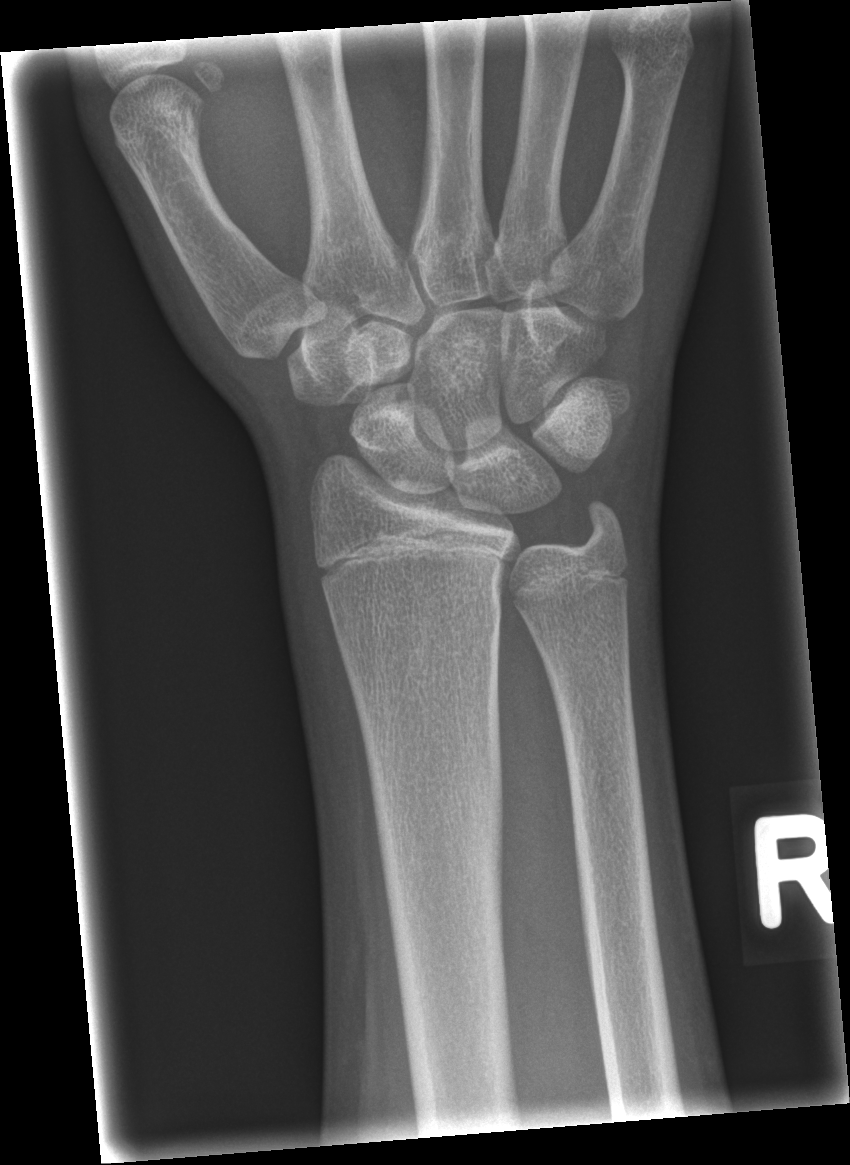

Posteroanterior projection | right pediatric wrist radiograph | initial study | acquired on Siemens
Fracture: none labeled.